R plain radiograph of the wrist | PA/AP projection | follow-up | Siemens:
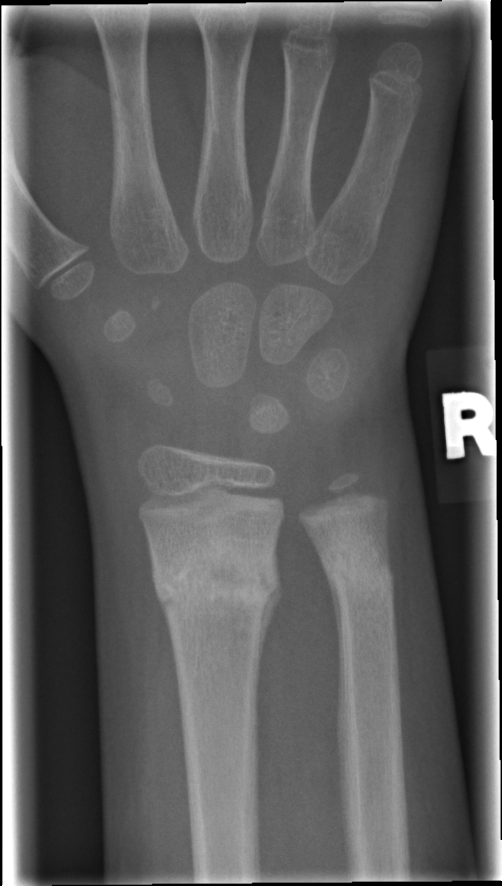

- Periosteal new bone: 255 539 284 700 | 322 560 343 703.
- Bone fractures — 147 541 285 634
  320 536 401 615.
- Decreased bone density (osteopenia).